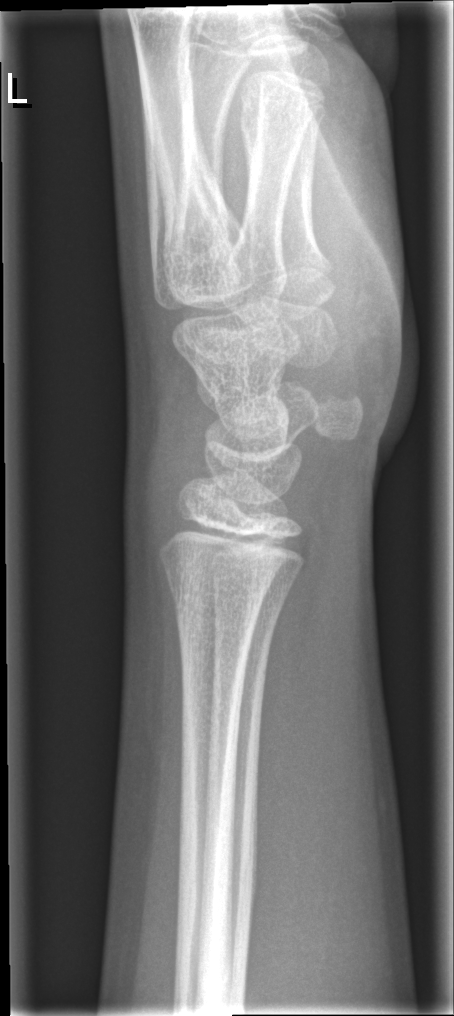 Left wrist radiograph; lat view; pediatric patient (female, age 9.2); index exam; Siemens; 65.4 mm image width.
No fracture annotation.